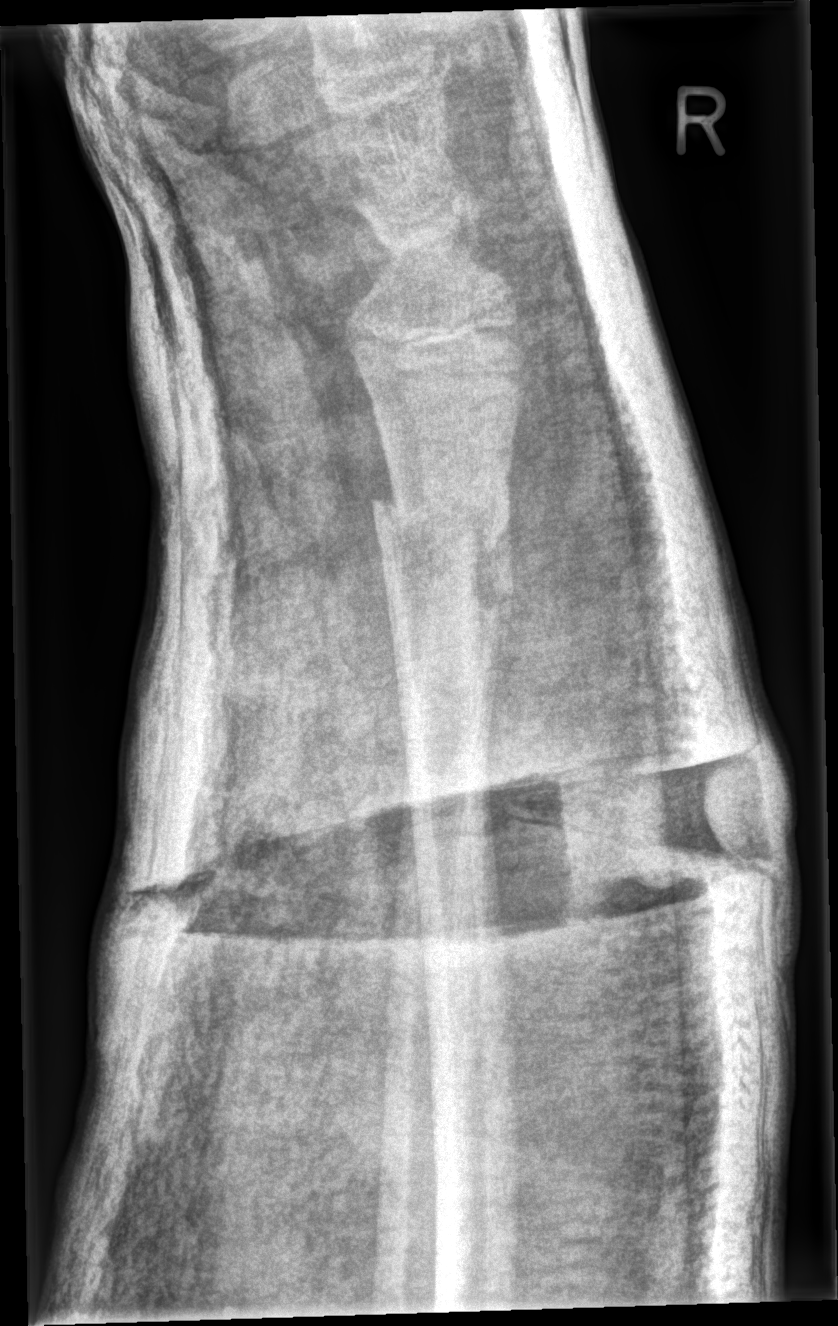
Lateral | Rt wrist plain film | in cast:
fracture: [366, 484, 519, 561]
AO/OTA: 23r-M/3.1; 23u-M/2.1; 23u-E/7